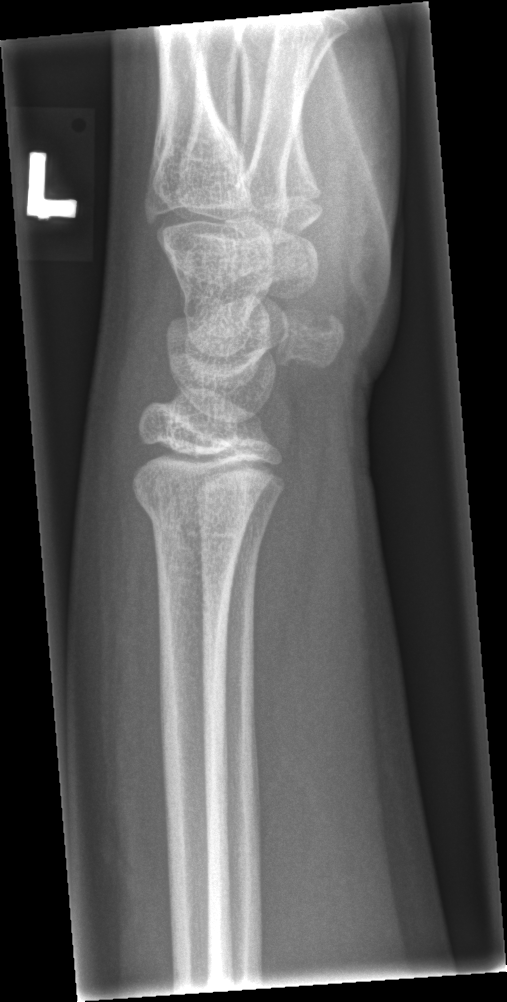

L wrist plain film | lat projection | age 10 y, female | initial study | Siemens
Pixel coordinates, top-left origin, xyxy.
Bone fracture — 131 476 259 545.
Fracture classified AO/OTA 23r-M/2.1.